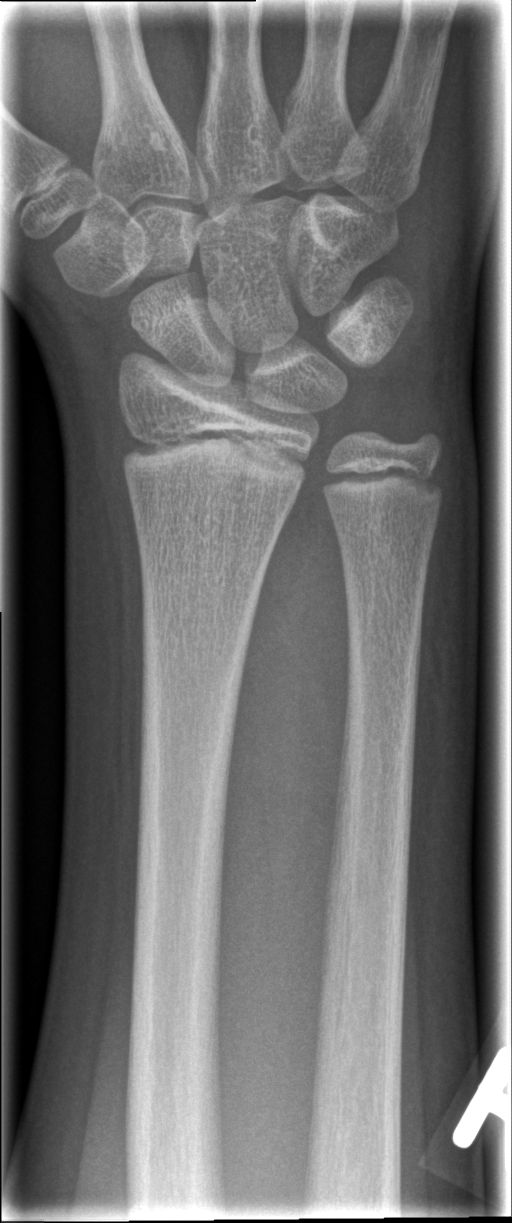

Right wrist plain film; PA/AP; 12.4-year-old boy; index exam; 512 x 1223 px:
Findings: No fracture labeled.